Rt wrist X-ray; lat view; 50.1 mm image width; 348 x 686 px
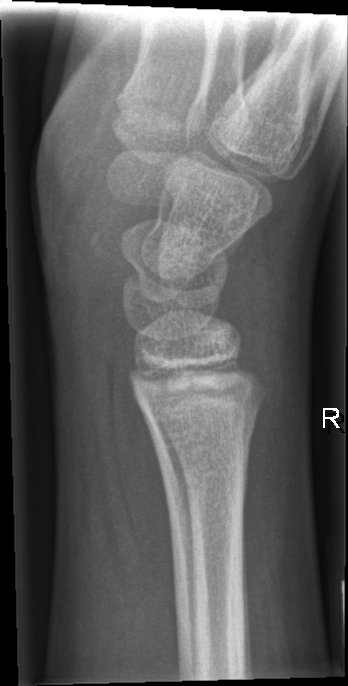 (bounding boxes in image-pixel xyxy)
Positive pronator fat-pad sign: 1 @ <107,315>-<178,614>
Bone fracture: <146,395>-<275,460>